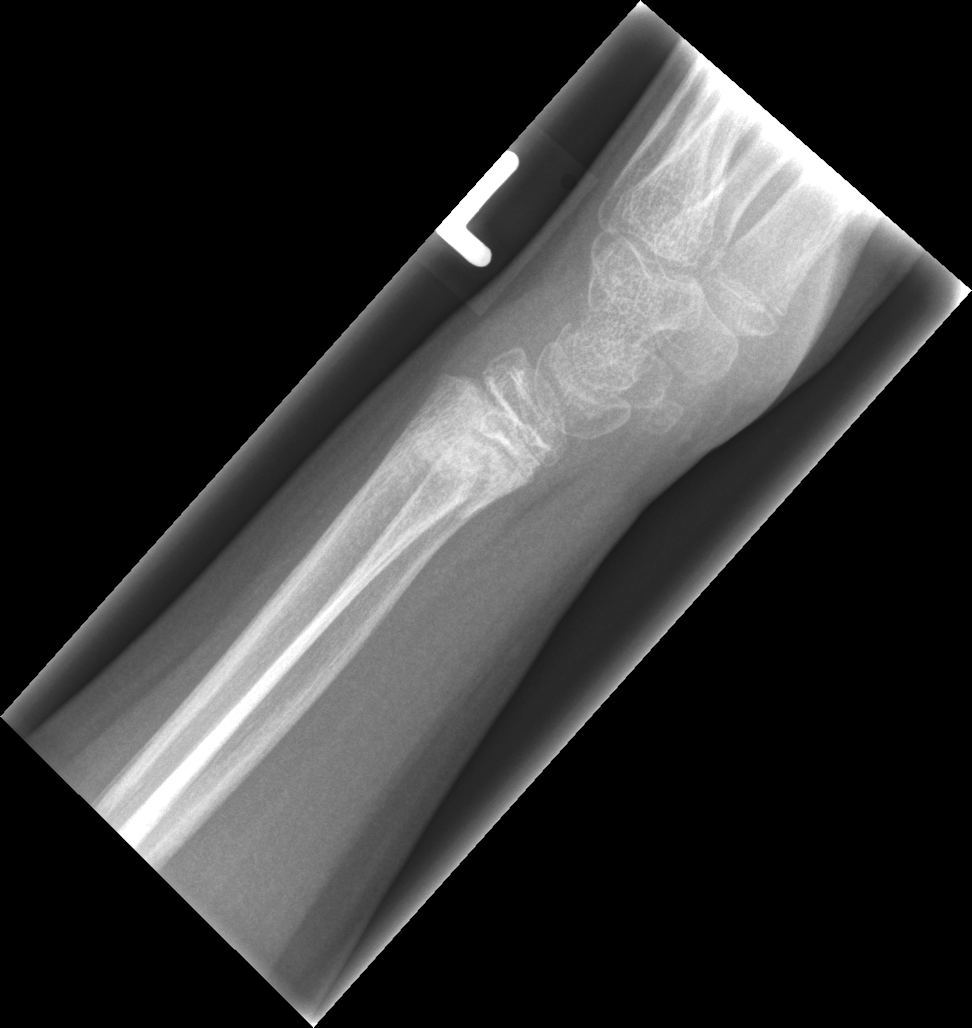

Lateral projection · L wrist plain film · 10y F · detector: Siemens
Findings: AO/OTA classification: 23r-M/2.1. One Fx at [388, 387, 543, 514].